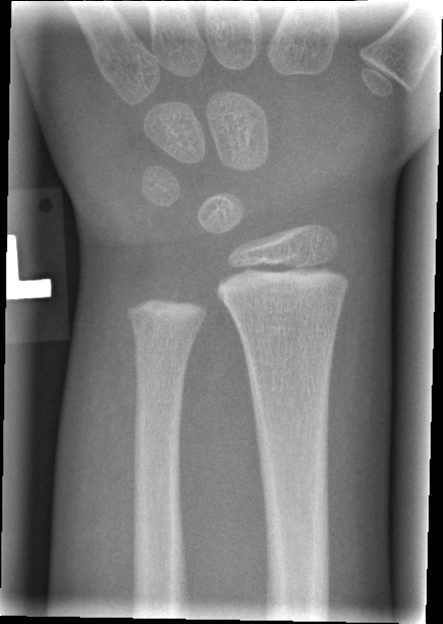 Posteroanterior · Lt wrist radiograph · 443 by 624 pixels:
Q: Locate any fractures.
A: Fracture: none labeled